Lateral view | right wrist X-ray | 15.8y M | 508 by 1234 pixels
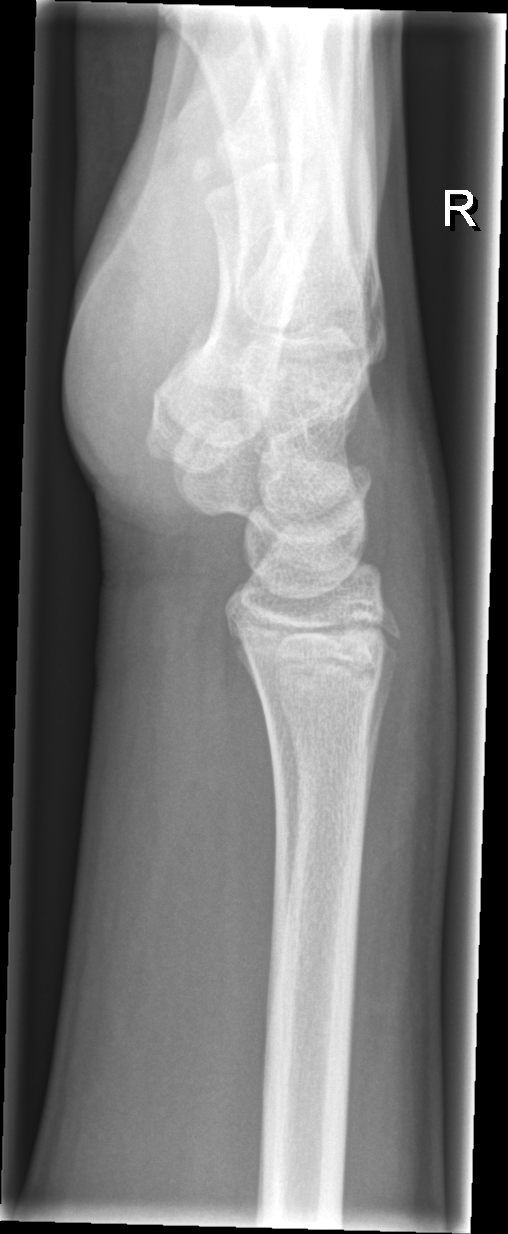
Fx = none labeled